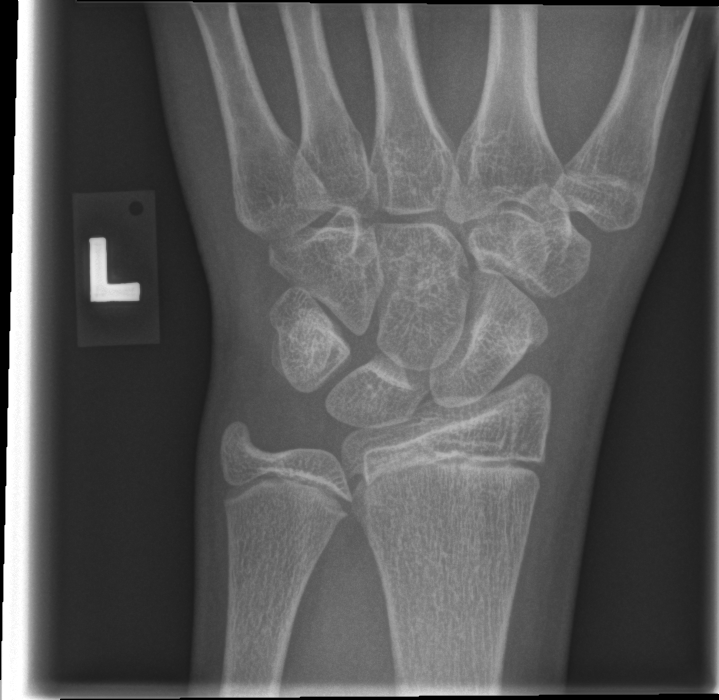 Left wrist X-ray · PA · Siemens · 719 by 700 pixels —
Fx: none.